AP · right wrist pediatric wrist radiograph · 8.7-year-old male · acquired on Siemens · 546 by 808 pixels. 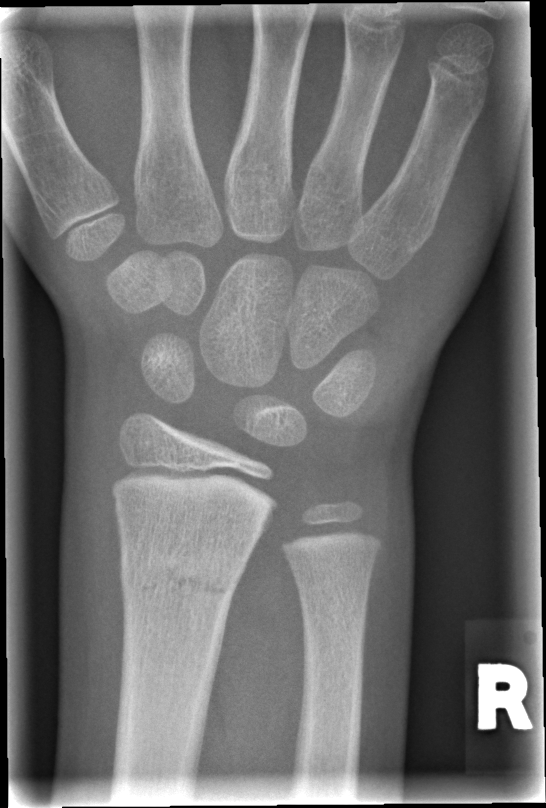
bone fracture: <116,544>-<251,609>